Lateral view; R pediatric wrist radiograph; initial study —
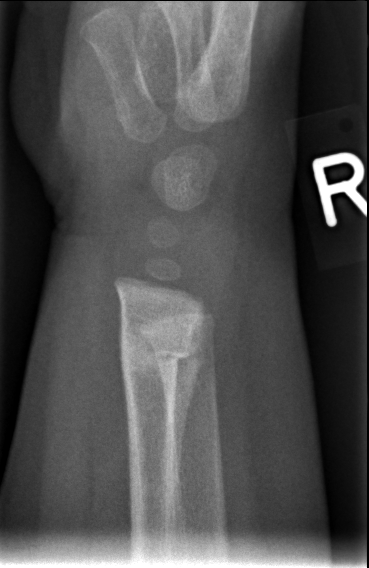 # boxes as x1,y1,x2,y2 (top-left / bottom-right, pixel units)
periostealreaction: 1 @ [173, 307, 204, 491]
fracture: 1 @ [114, 324, 203, 387]